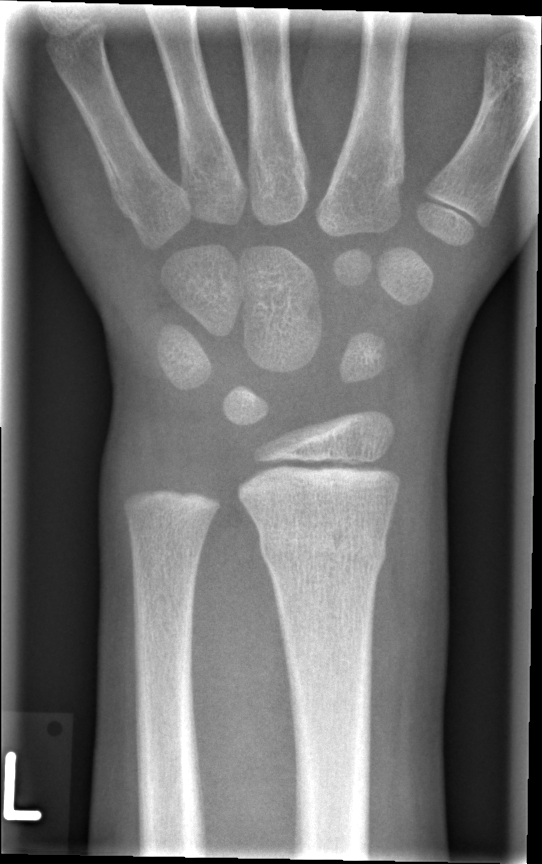

L wrist plain film, PA view, 78.0 mm image width.
Boxes as x1,y1,x2,y2 (top-left / bottom-right, pixel units).
One bone fracture at bbox(251, 513, 394, 582).